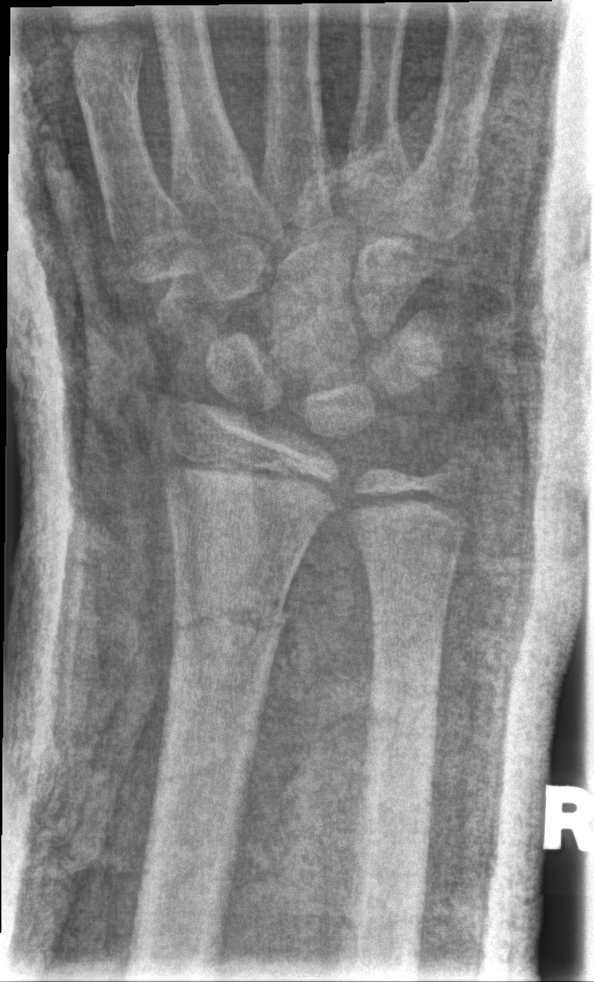

Rt wrist radiograph, frontal, subsequent exam, imaged through cast
(boxes as x1,y1,x2,y2 (top-left / bottom-right, pixel units))
Fx: 2 @ (left=169, top=591, right=287, bottom=655) (left=366, top=656, right=443, bottom=718)